Frontal view, L wrist radiograph, acquired on Siemens:

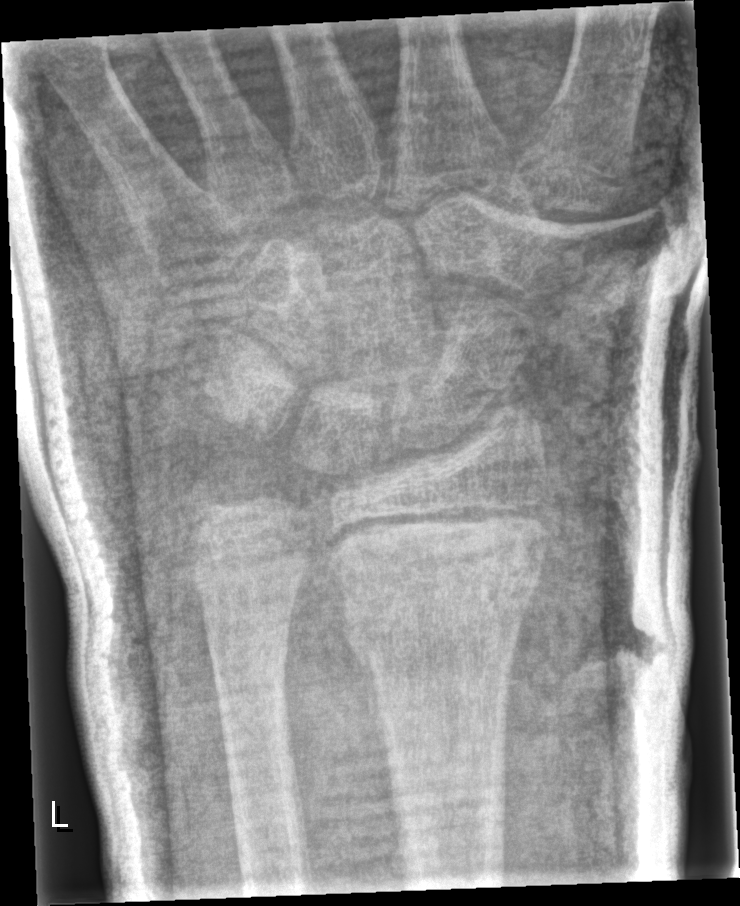 Findings: Fx — (left=338, top=549, right=544, bottom=684); (left=192, top=587, right=296, bottom=691).